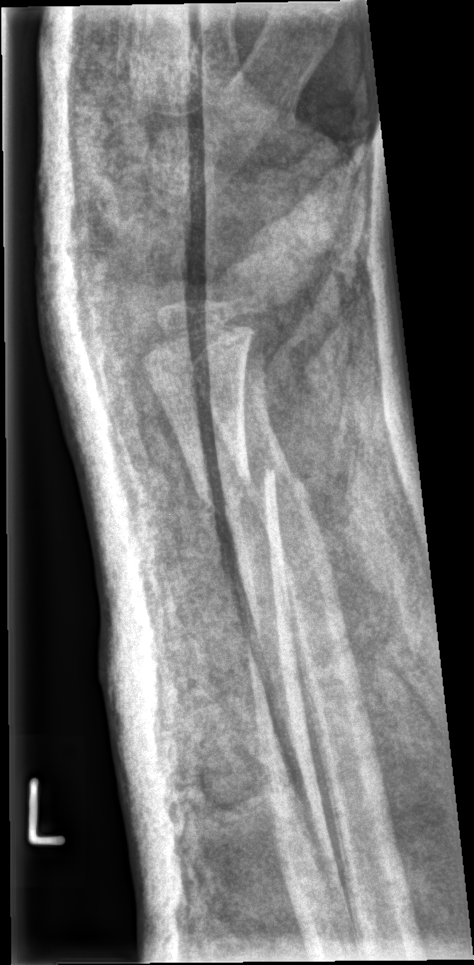

Lat projection, left wrist pediatric wrist radiograph, subsequent exam, in cast, detector: Siemens, image 68.3 mm wide.
  # bounding boxes in image-pixel xyxy
  fracture: bbox(191, 468, 280, 520) bbox(238, 464, 317, 519)
  ao: 23-M/3.1